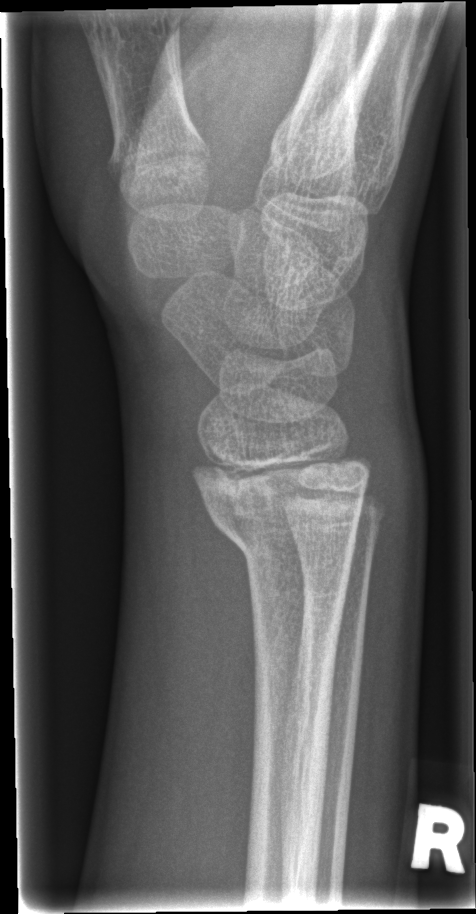 Right wrist plain film | lateral view | boy, 9.3 yo | image size 476x914
Findings: (bounding boxes in image-pixel xyxy) One Fx at 189,460,381,561.